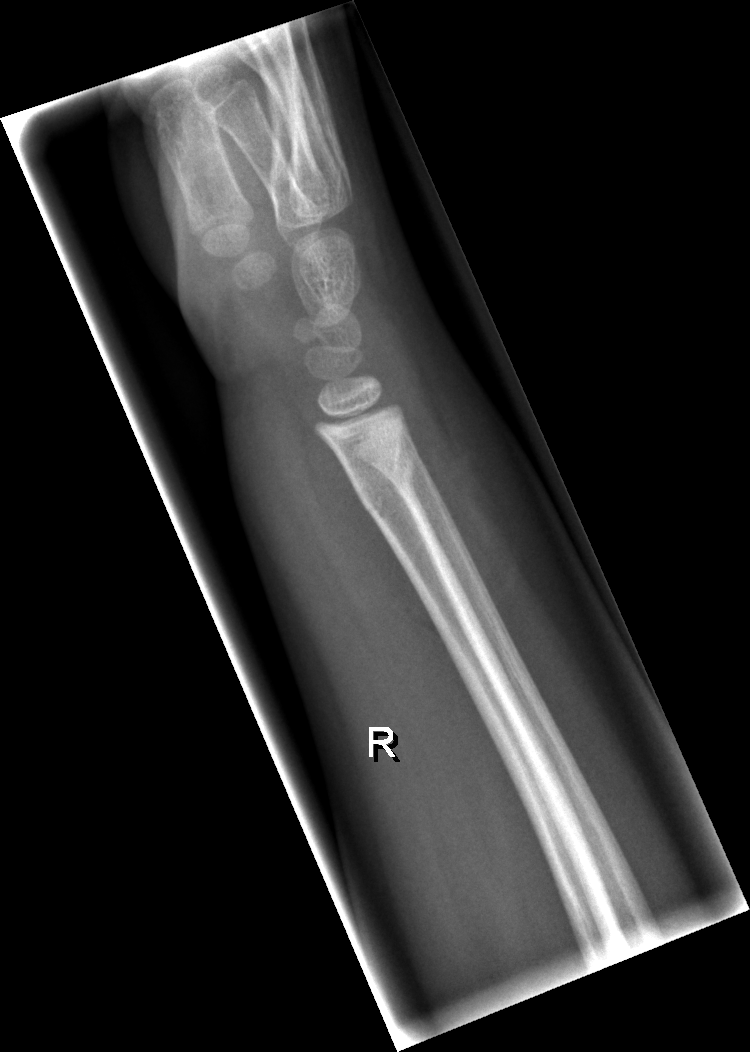 Lateral · right wrist plain film · initial study · acquired on Siemens · image width 108.0 mm.
Findings: (pixel coordinates, top-left origin, xyxy) One pronator quadratus fat-pad sign at 280,390,461,672. One fracture at 350,442,420,523.